Left wrist plain radiograph of the wrist, PA/AP projection, acquired on Siemens: 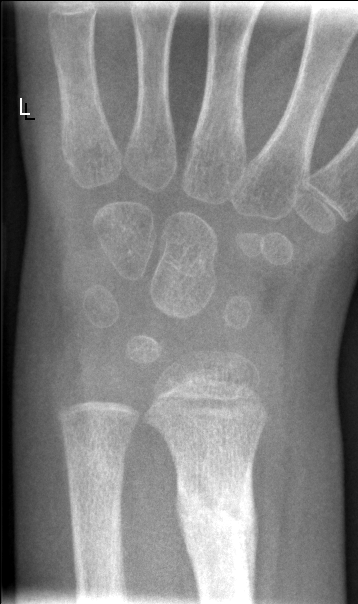
Q: Is there osteopenia?
A: Osteopenia
Q: Fracture present?
A: Two Fx at bbox(178, 476, 258, 561) bbox(62, 433, 130, 502)
Q: What is the AO/OTA classification?
A: AO/OTA classification: 23r-M/3.1; 23u-M/2.1